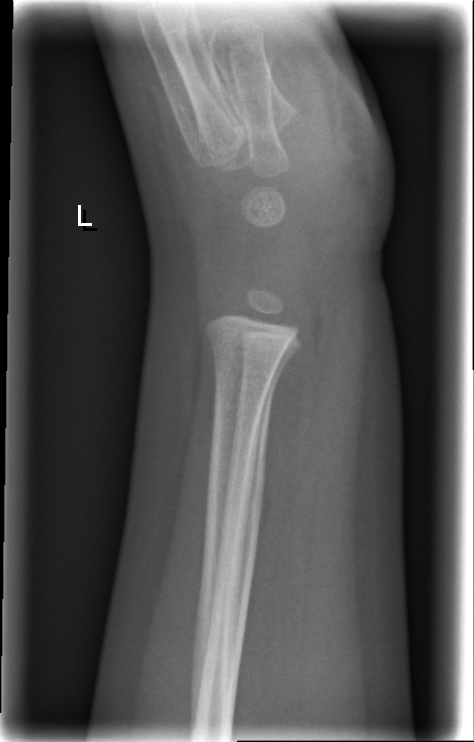
Wrist plain film, lat view, findings marked uncertain by the reading radiologist —
fracture = none labeled